PA; Rt wrist XR; pediatric patient (male, age 16.1); Siemens

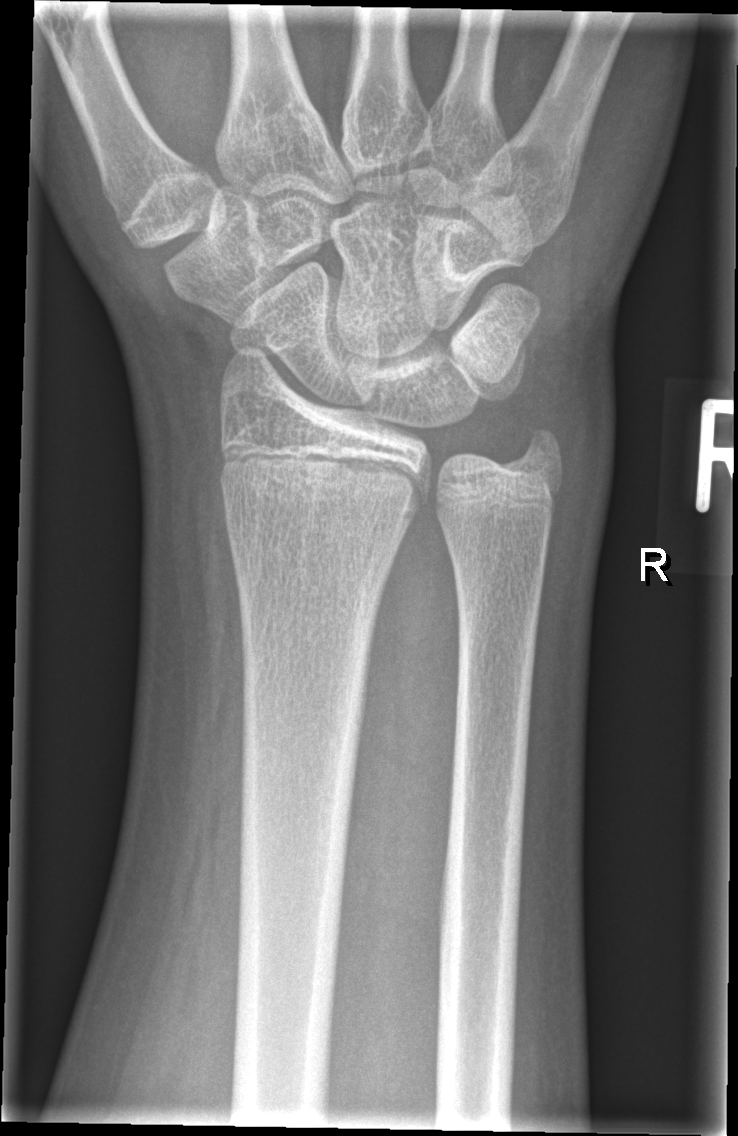
Q: Is there a fracture?
A: One Fx at (left=509, top=419, right=571, bottom=484)
Q: AO code?
A: AO/OTA classification: 23r-E/2.1; 23u-E/7